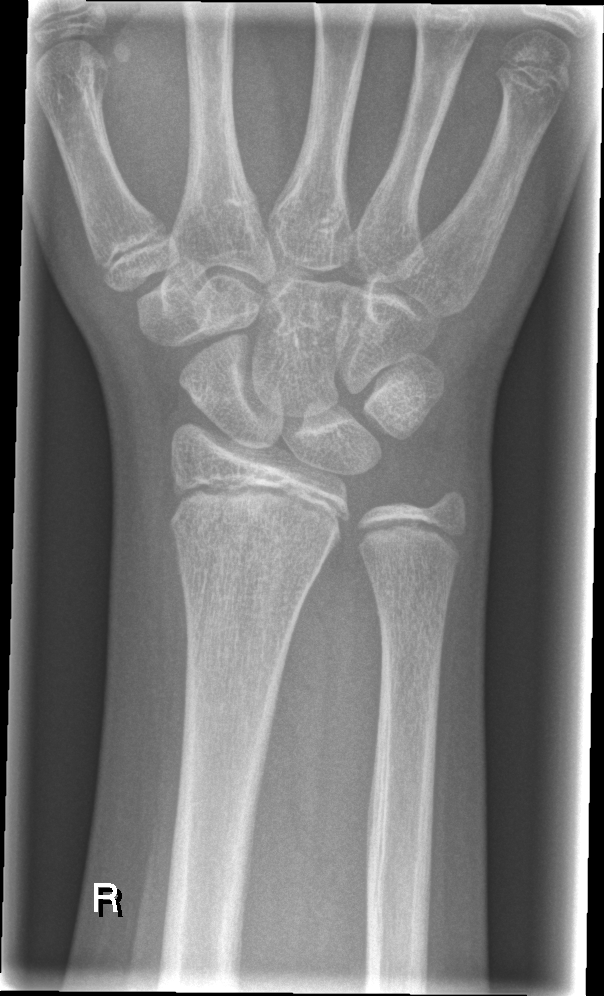 Rt wrist plain film · posteroanterior projection · initial study · acquired on Siemens
Fx = (168, 498, 346, 551)